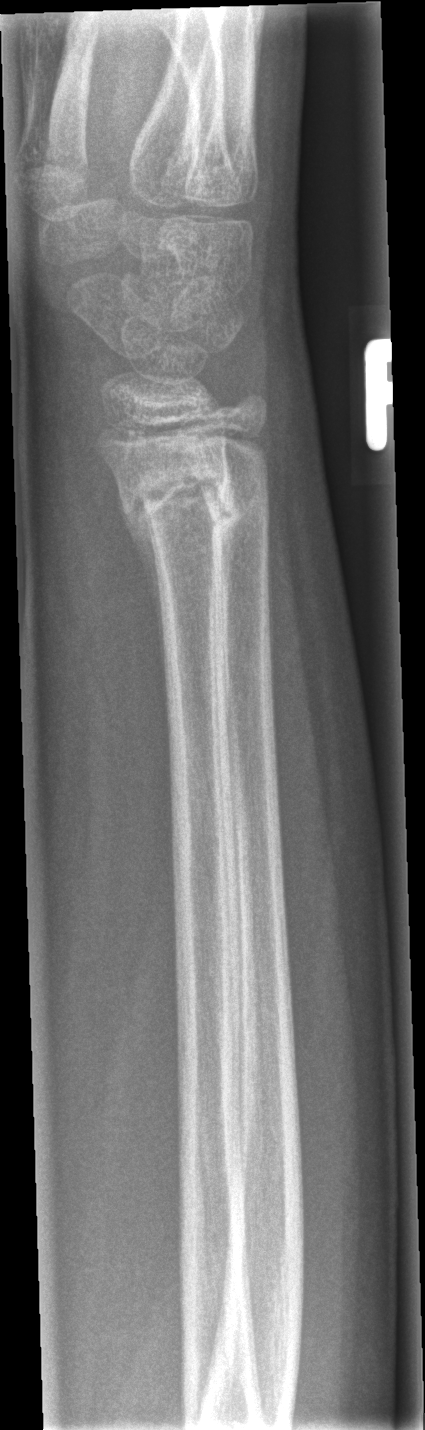
Lateral view; right wrist XR
FINDINGS — AO code 23r-M/3.1. Osteopenic. Periosteal new bone — 117,483,171,737. Fracture identified at 112,466,246,547.